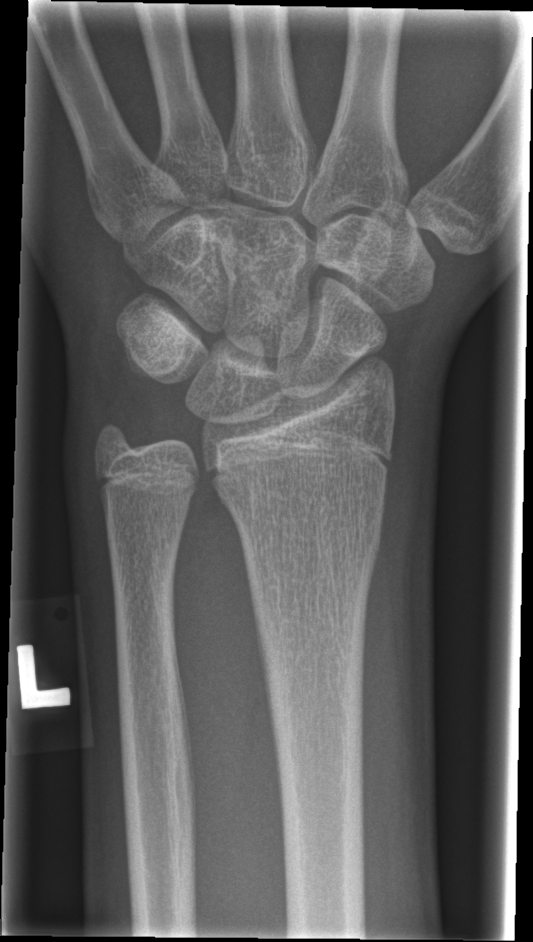 Left wrist X-ray · AP · image 76.8 mm wide:
No fracture annotation.